Right wrist plain film; posteroanterior projection; 17.8y F; presentation radiograph; detector: Siemens.

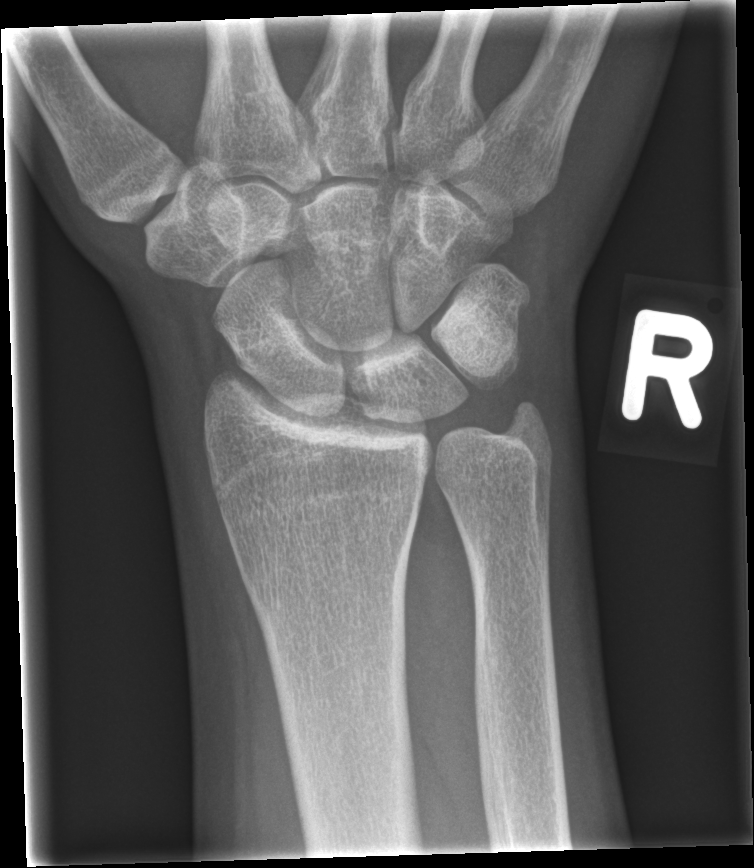
- Fx: none.